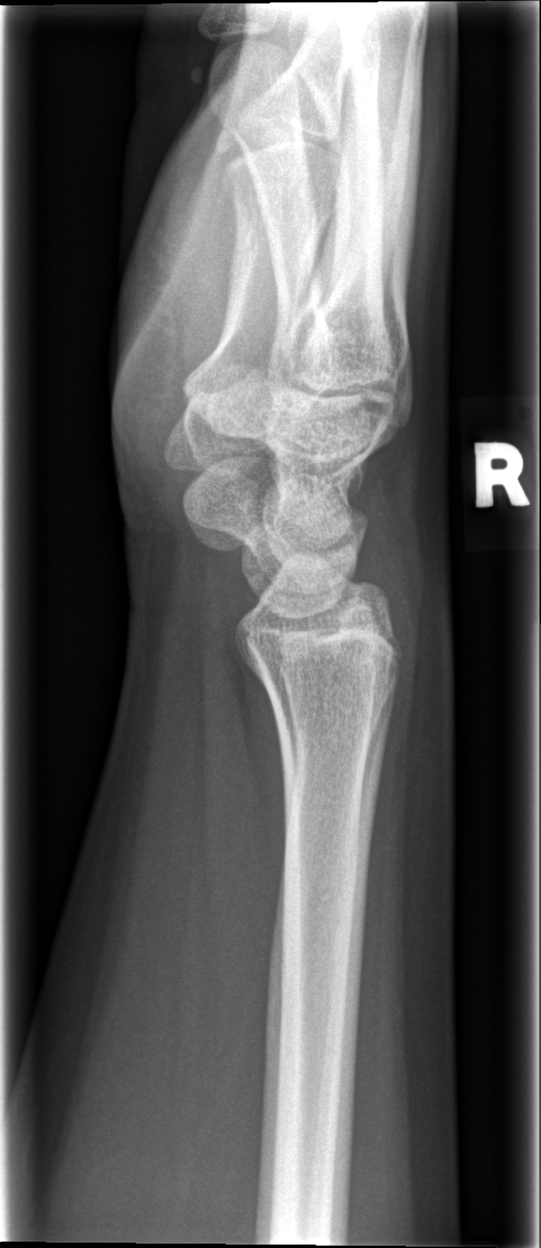

Rt wrist radiograph | lateral
Fx = none labeled